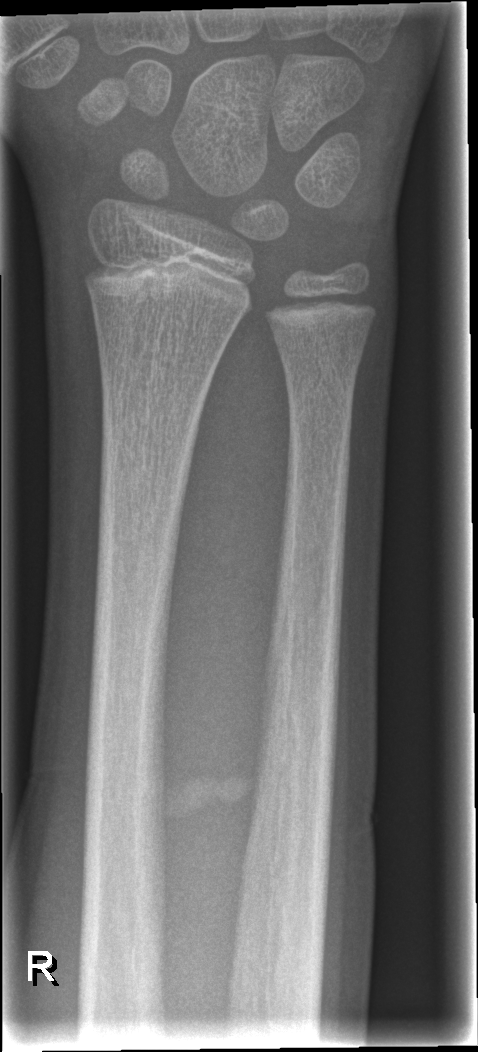
Posteroanterior projection, right wrist XR, initial study, 68.8 mm image width —
FINDINGS: No fracture labeled.